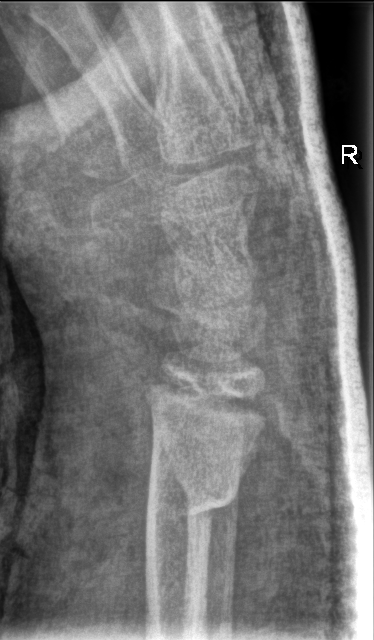

Lat projection; right wrist XR; age 8.3 y, boy
Bone fracture: (140, 462, 243, 536). AO/OTA classification: 23-M/2.1.